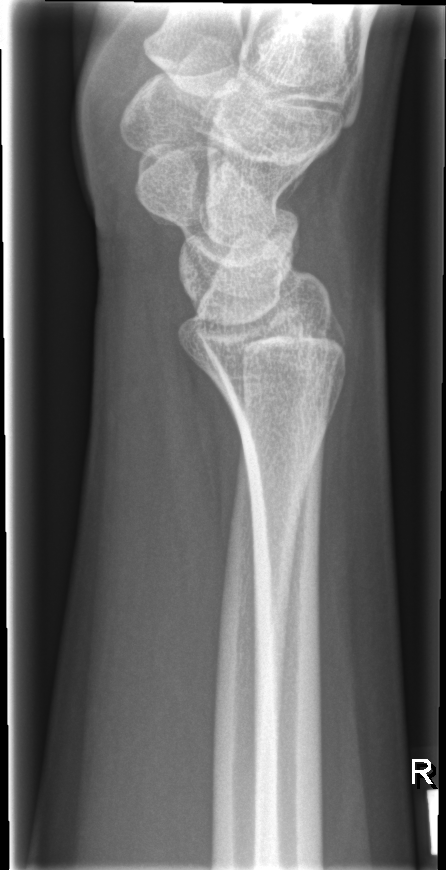
Right wrist plain radiograph of the wrist | lat —
Fx = none labeled